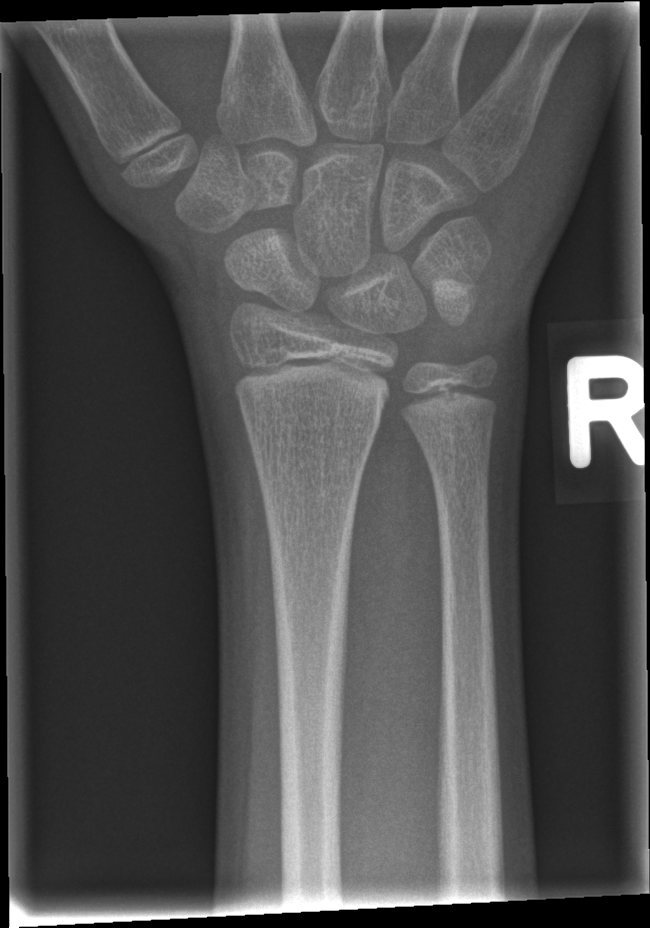
R wrist XR; frontal view; 11.5y M:
• Fracture: none labeled.